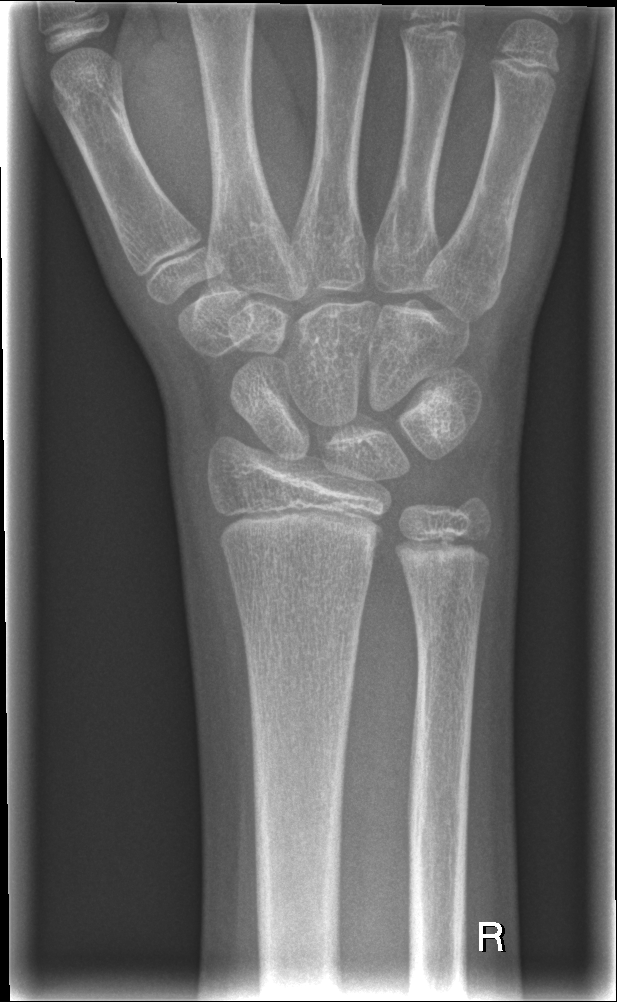 Frontal projection, Rt wrist X-ray:
Fracture = none labeled